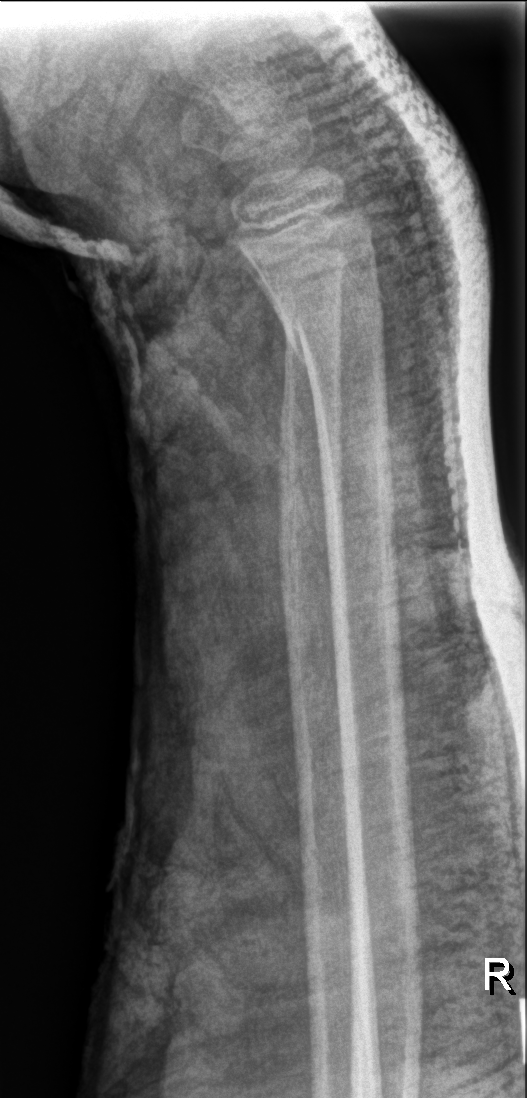

Lateral; right pediatric wrist radiograph; 8.3y M; follow-up study; Siemens.
Bone fracture: (277, 281, 393, 367).